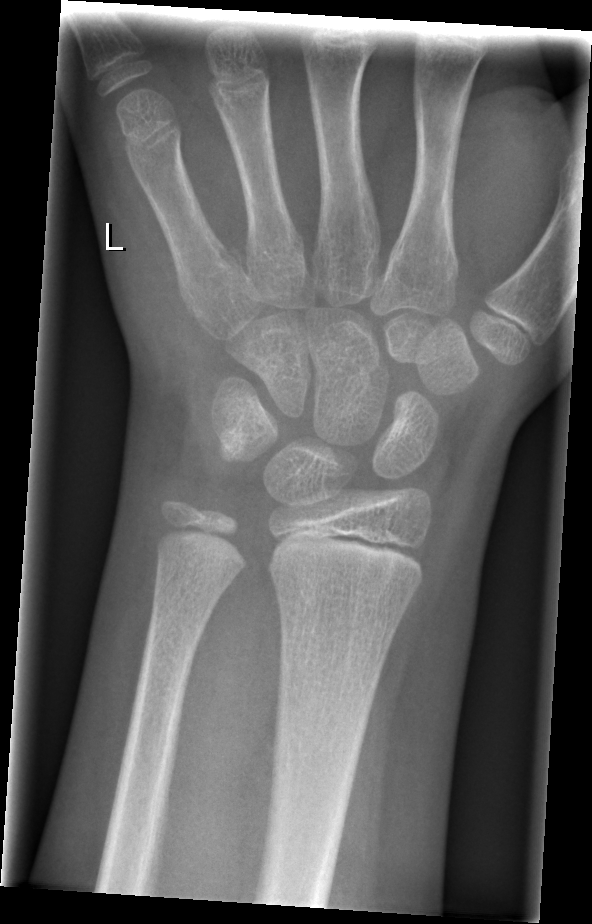

Posteroanterior projection, L wrist plain film, initial study, image 85.2 mm wide:
Fracture: none labeled.